Left wrist radiograph, PA/AP projection, girl, 8.2 yo, subsequent exam — 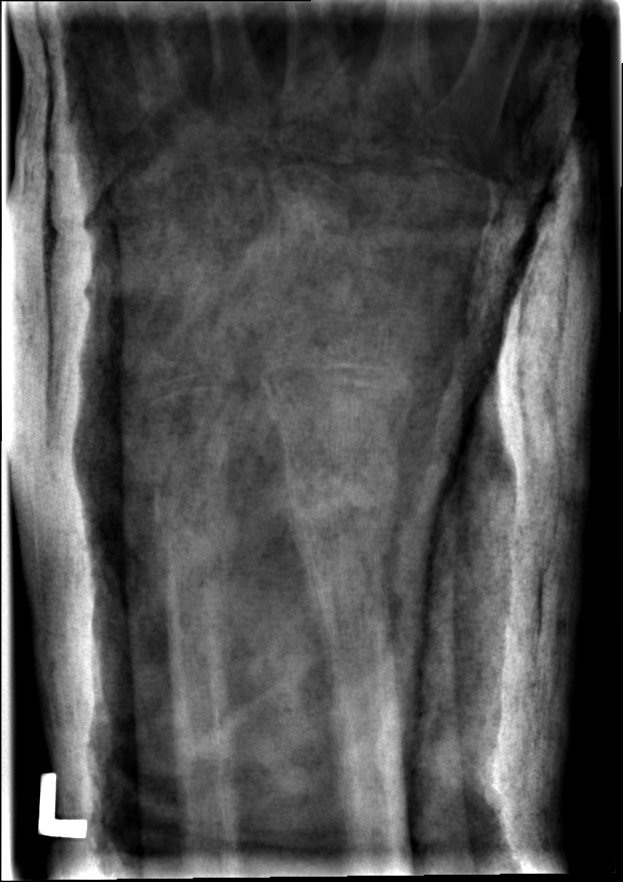 Fracture: 271 454 404 538; 147 486 241 562.